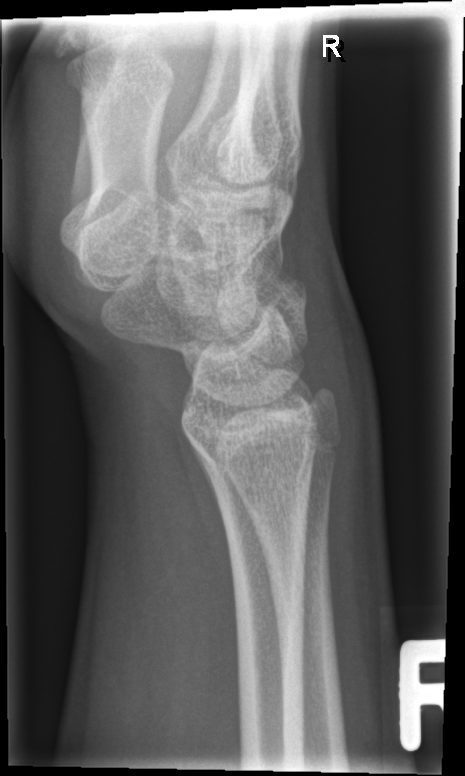
Lateral; R wrist radiograph; initial study; acquired on Siemens:
Q: Fracture present?
A: No fracture annotation